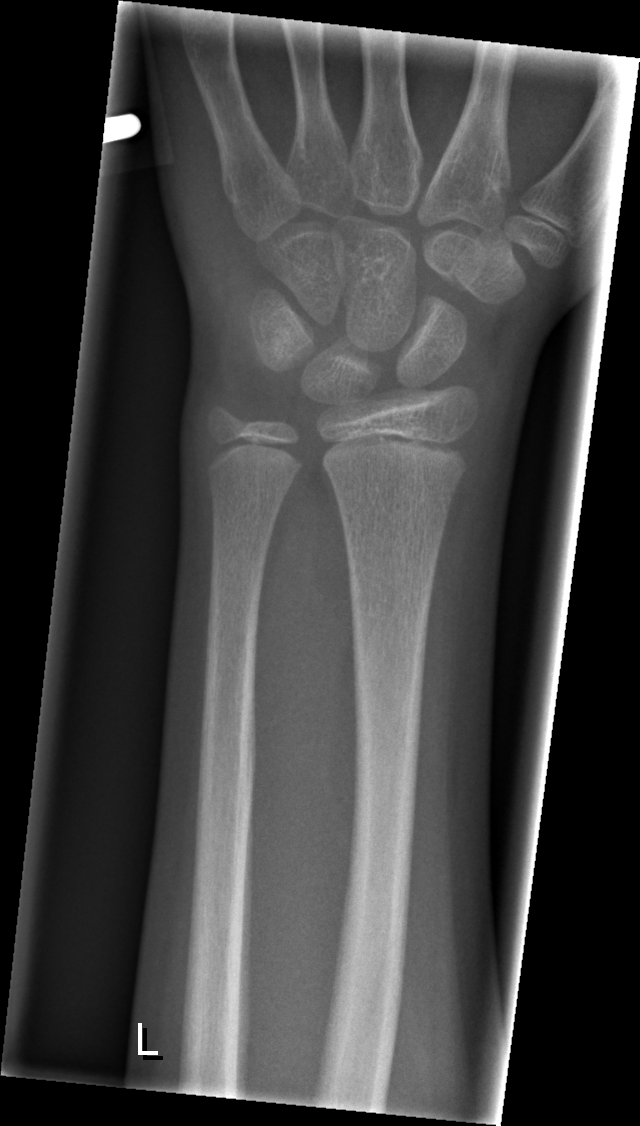 L plain radiograph of the wrist; PA/AP view; 8.8-year-old girl.
bone fracture = none labeled